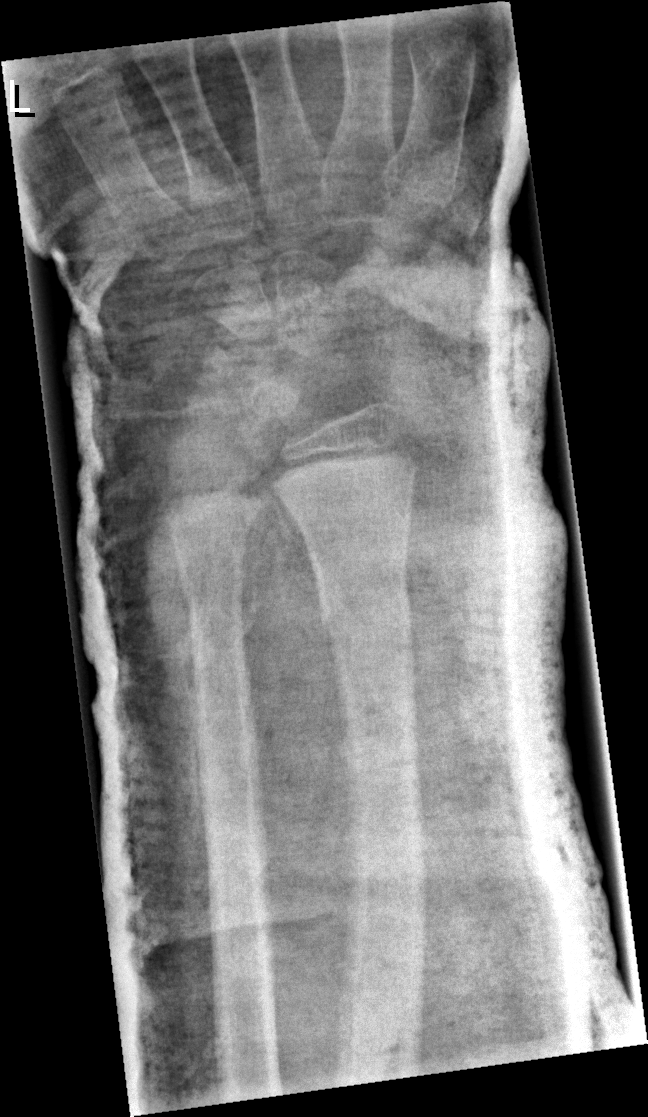
PA view | Lt wrist XR | 5.1-year-old boy | follow-up study | imaged through cast | detector: Siemens | 648 x 1117 px.
Bone fracture: (309, 584, 418, 646), (173, 557, 249, 641).
AO code 23-M/3.1.